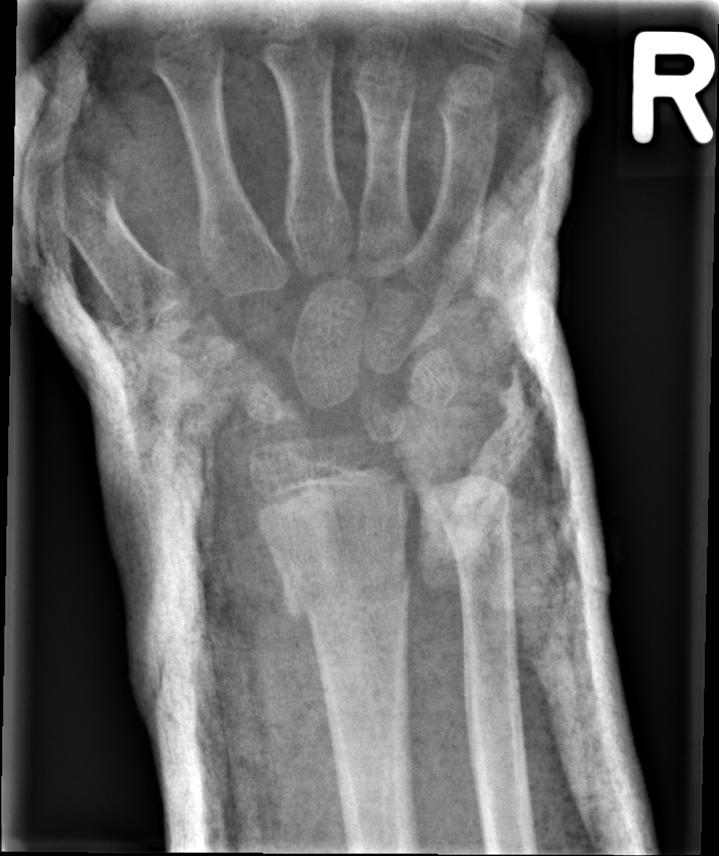

Rt pediatric wrist radiograph; PA projection; 7.2-year-old boy; subsequent exam; cast in situ; 719 by 856 pixels —
Pixel coordinates, top-left origin, xyxy.
Fracture classified AO/OTA 23r-M/3.1; 23u-M/2.1.
One Fx at [x1=281, y1=562, x2=415, y2=624].